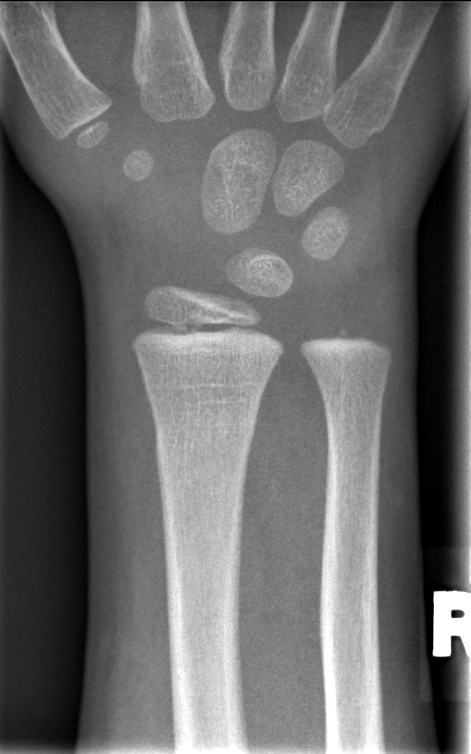
AP | R wrist XR | age 5.7 y, male | 471 by 754 pixels:
{
  "ao": "23r-M/2.1",
  "fracture": "1 @ (152, 416, 259, 477)"
}